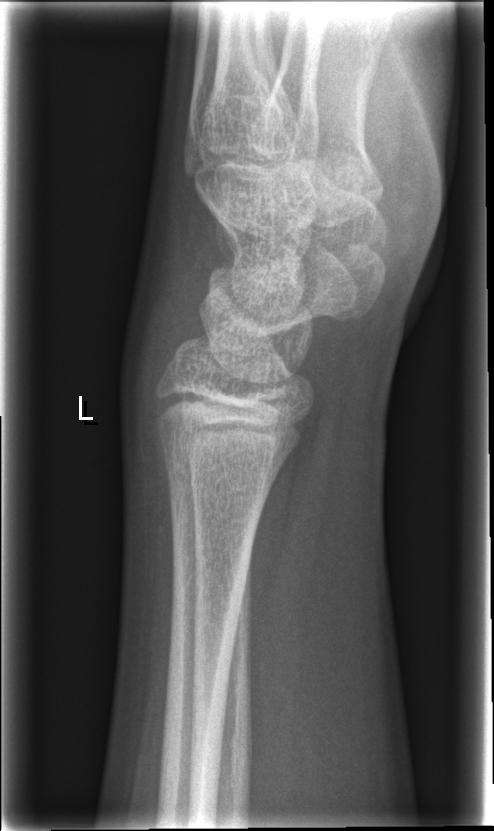 Lateral view | L pediatric wrist radiograph | girl, 12.5 yo | initial study | 494x831
Bone fracture = none labeled